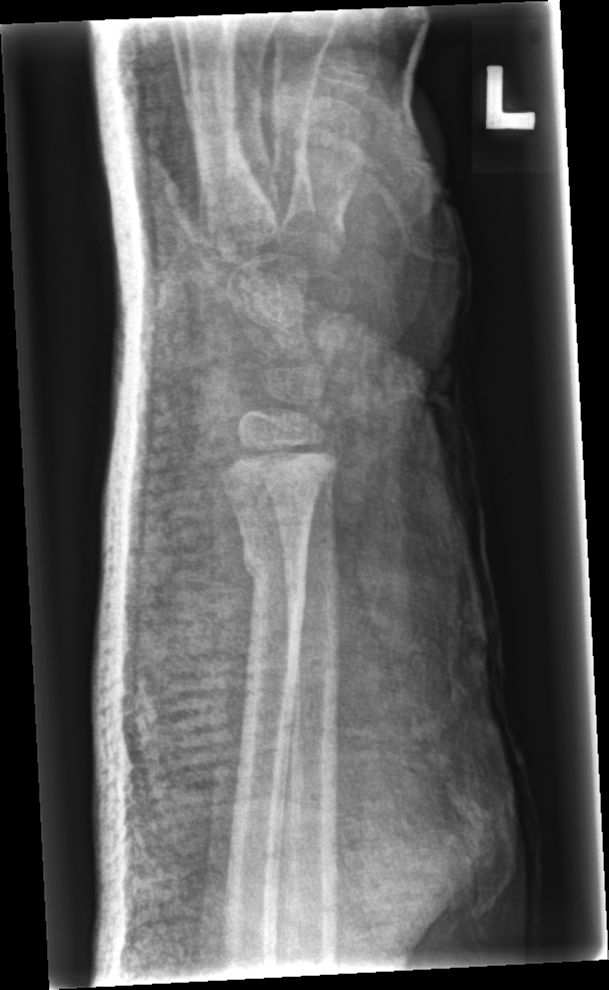
Lat projection, left wrist radiograph, 609x990:
Findings: Fracture classified AO/OTA 23r-M/3.1. Fracture — bbox(238, 531, 311, 607).